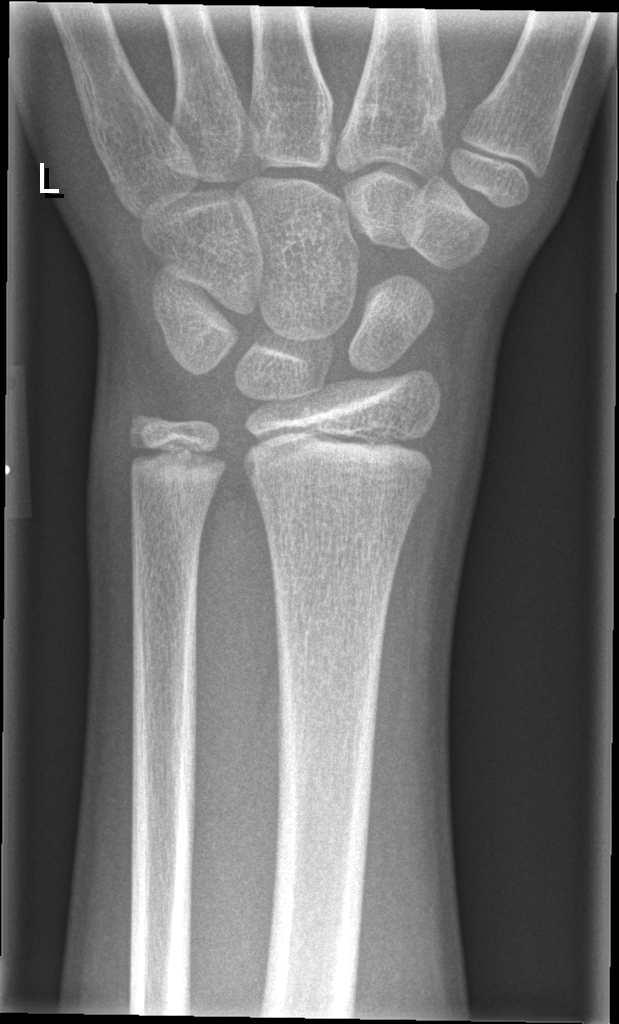 Lt wrist XR; PA/AP; Siemens; 619x1024
* No fracture labeled.